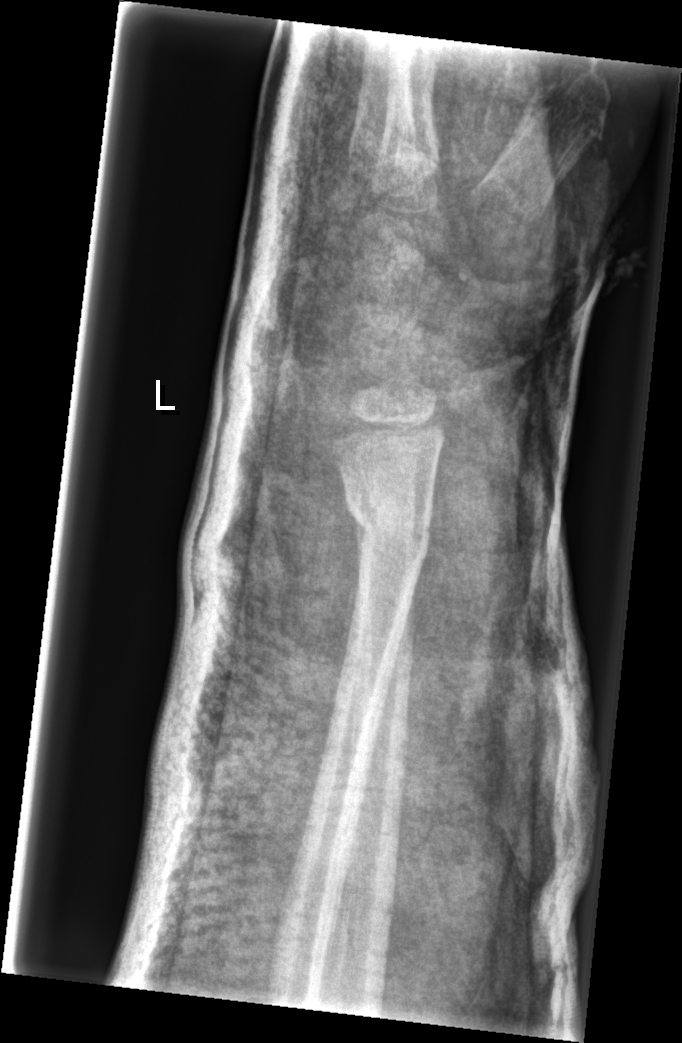 Lt plain radiograph of the wrist | lateral projection | male, 7.1 yo | cast in situ | image size 682x1043
Fx: 1 @ 342,486,436,561
AO classification: 23-M/3.1